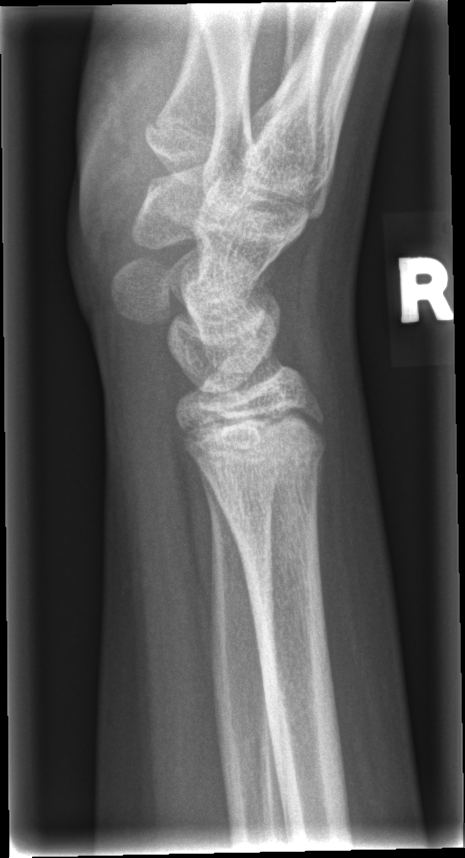 R wrist plain film; lat.
AO classification: 23r-M/2.1
periosteal new bone: 1 @ (315, 446, 325, 598)
bone fracture: (193, 431, 331, 484)